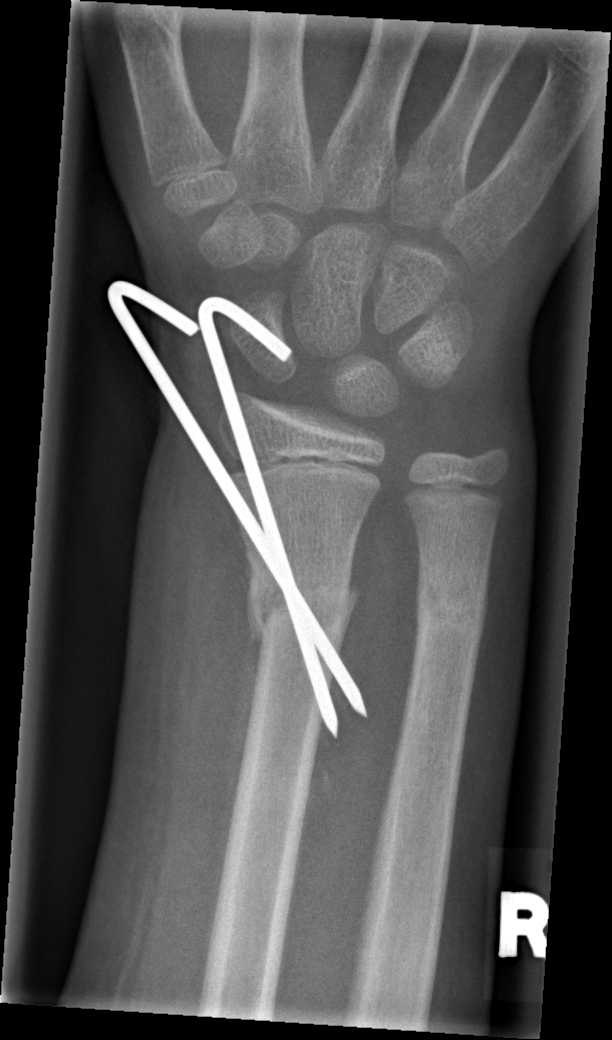

PA view | R plain radiograph of the wrist | 9.5y M —
FINDINGS — Two fractures at <242,574>-<362,644>, <412,568>-<490,646>. Hardware identified at <103,280>-<369,739>.